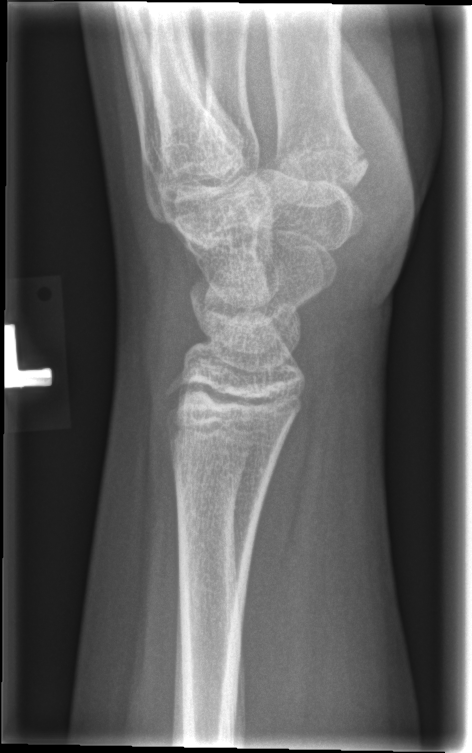

Left wrist pediatric wrist radiograph, lat, female, 11.9 yo.
Fx: none.